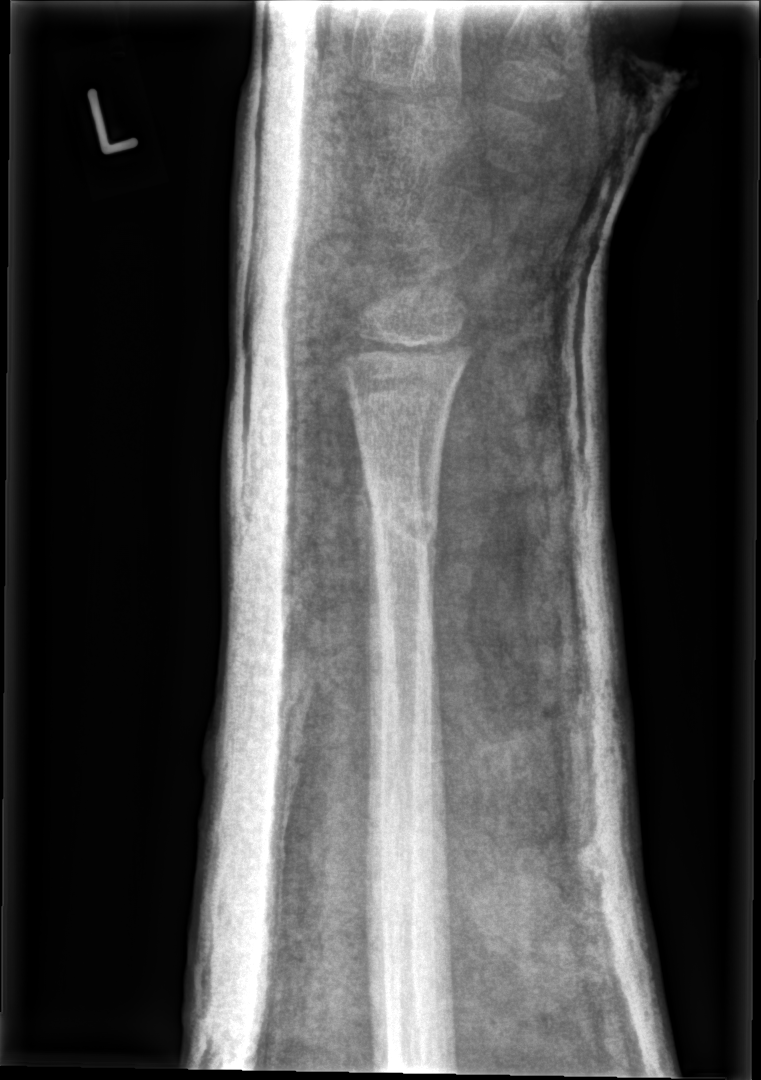
L plain radiograph of the wrist · lateral projection —
• One Fx at bbox(365, 482, 444, 571).
• Fracture classified AO/OTA 23r-M/3.1; 23u-M/2.1.